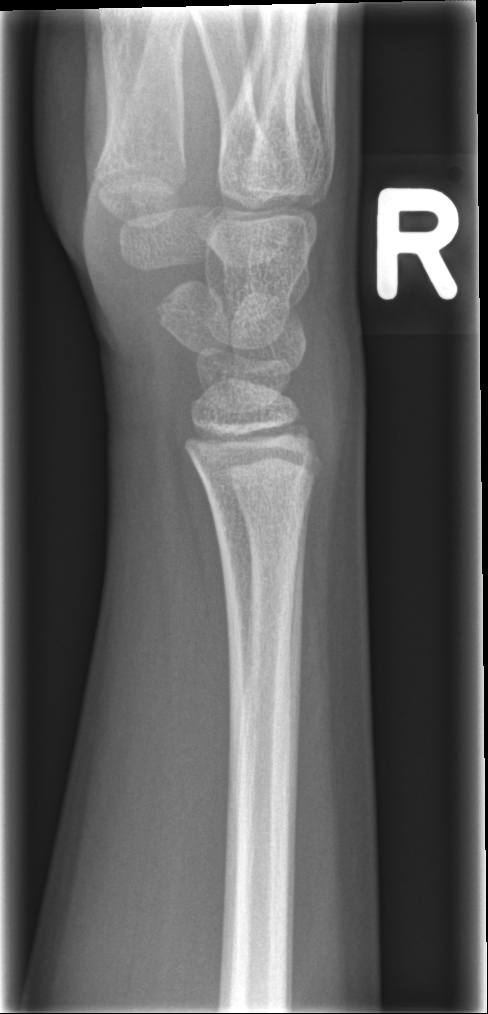 Lat · R plain radiograph of the wrist · presentation radiograph · findings marked uncertain by the reading radiologist —
* No fracture labeled.